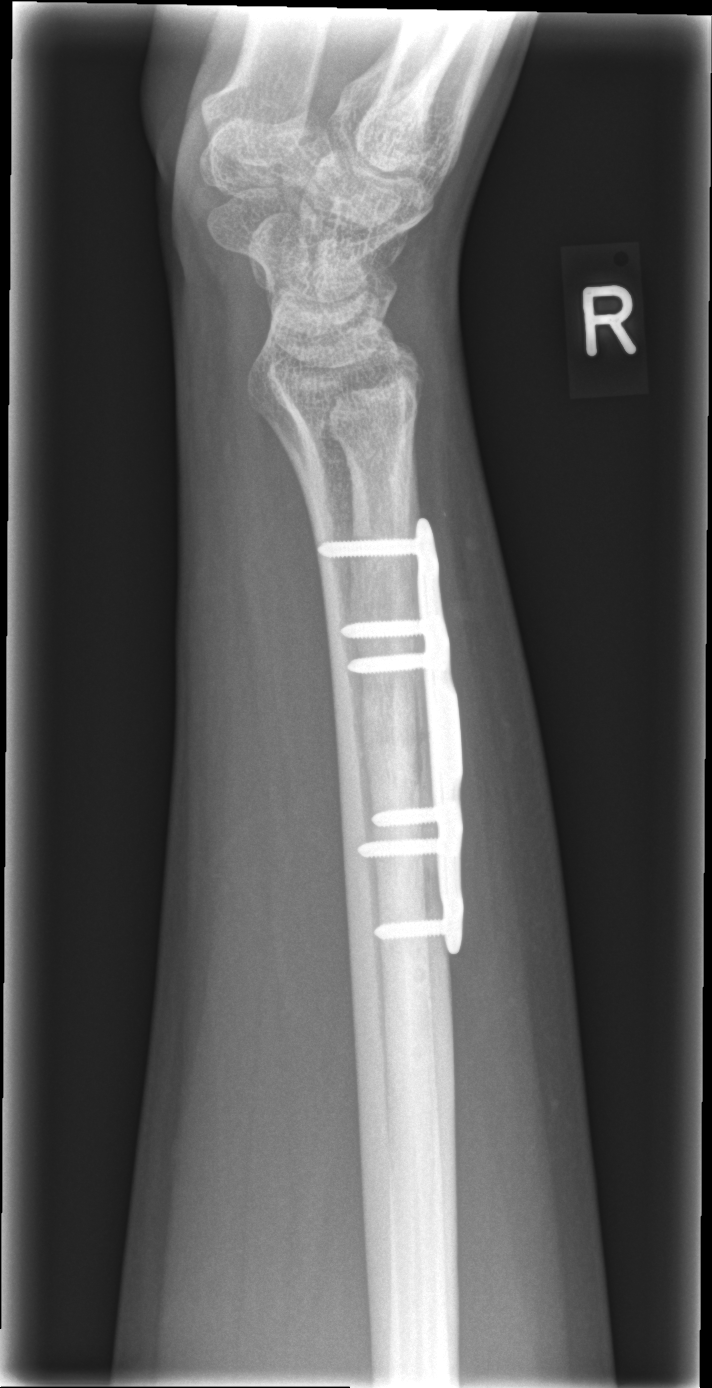 Right wrist radiograph | lat projection | age 16.8 y, girl | acquired on Siemens | image width 102.5 mm | 712 x 1388 px —
Metallic hardware — 322,524,472,945.
Fracture: none labeled.